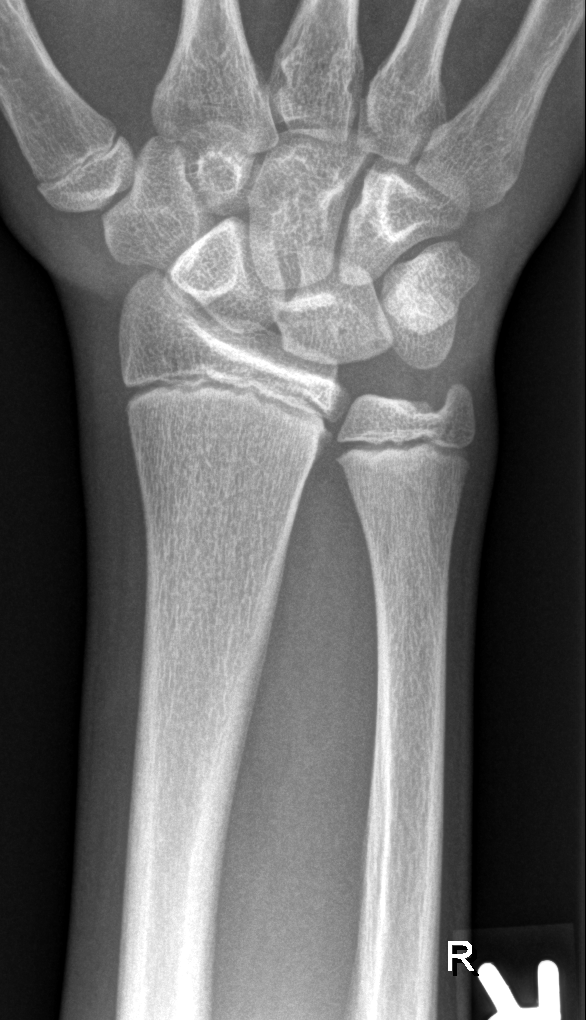 R wrist X-ray | AP | image size 586x1020.
Fx: none labeled